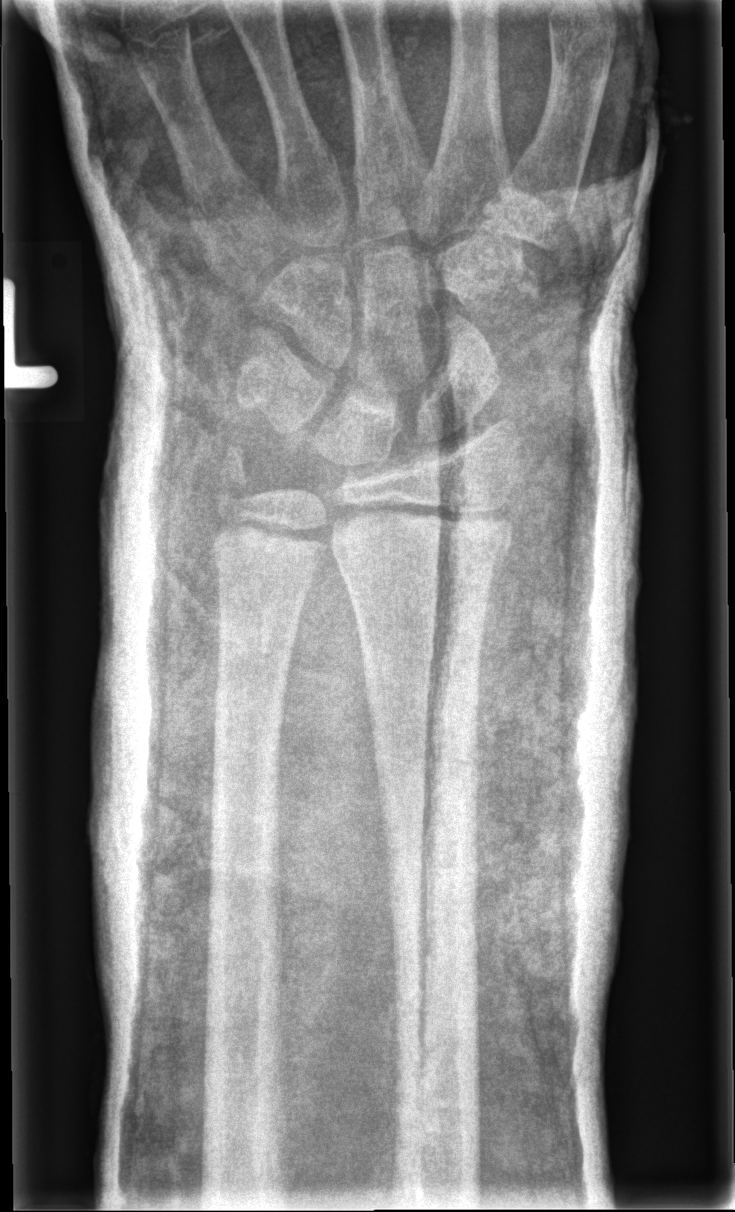 L wrist radiograph; AP view; boy, 11.8 yo
fracture: (332, 501, 518, 579) (200, 437, 265, 511)
ao: 23r-E/2.1; 23u-E/7